Posteroanterior view; right plain radiograph of the wrist; age 12.6 y, male; subsequent exam; Siemens; image width 106.0 mm; 736 by 1262 pixels. 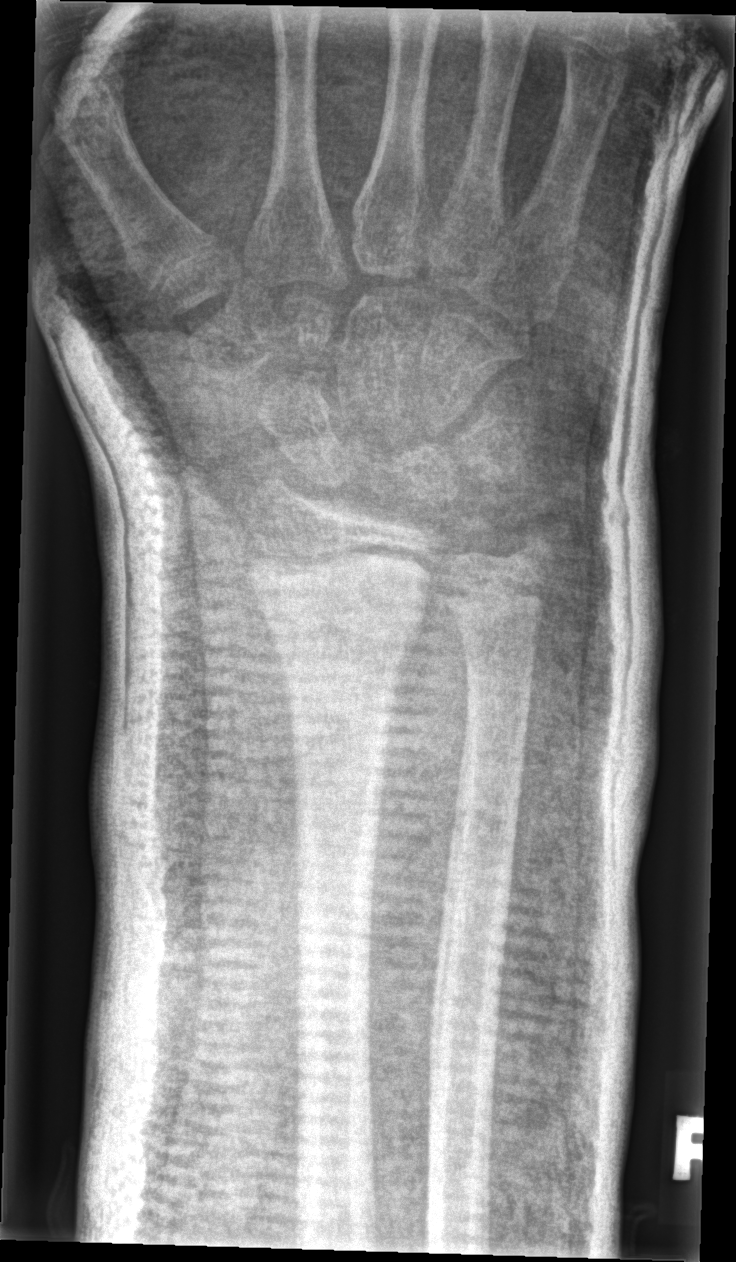 Fx present but not clearly seen in this view.